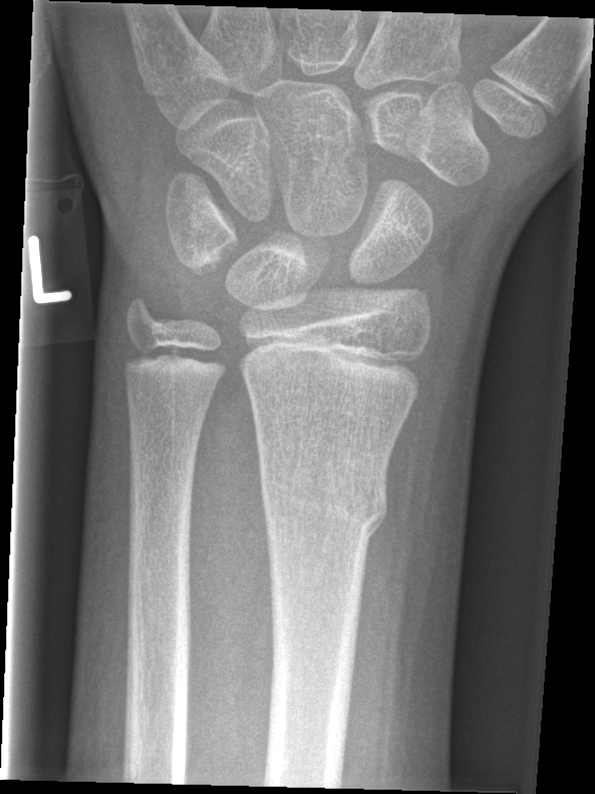 AP · Lt plain radiograph of the wrist · 595 by 794 pixels:
Fracture: (256, 458, 391, 548). AO code 23r-M/2.1.